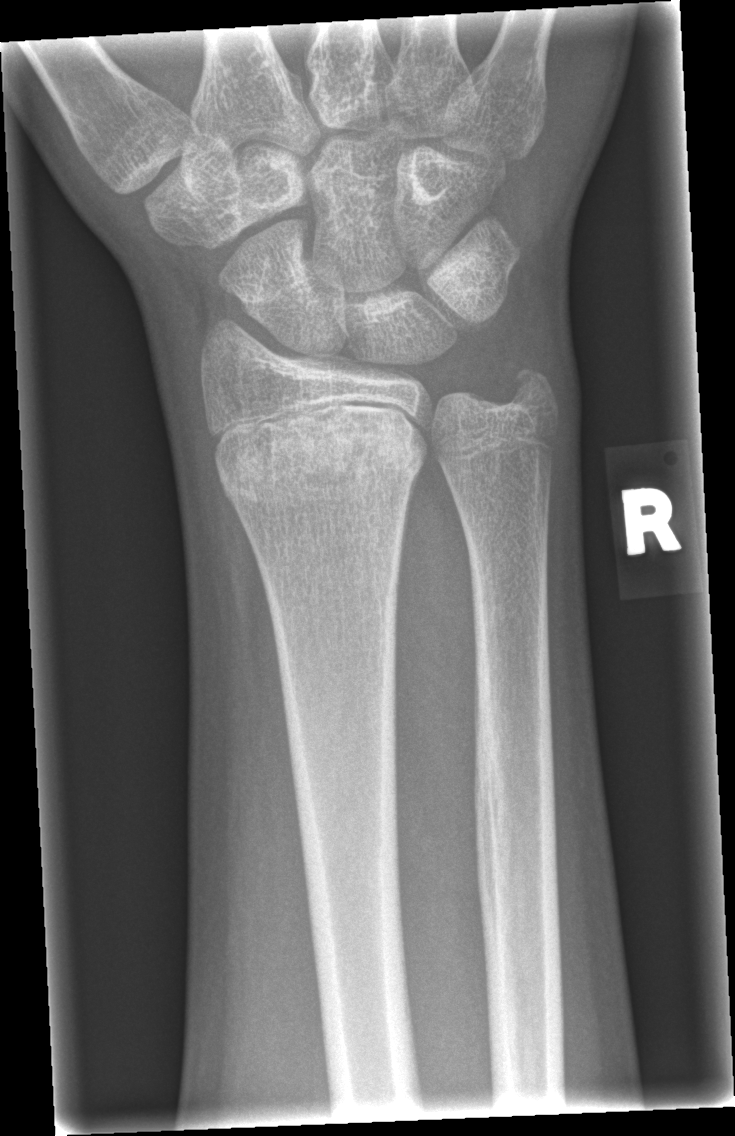 PA/AP projection; right wrist X-ray; 15.6-year-old female:
FINDINGS — (coordinates are [x1, y1, x2, y2] in image pixels) Fractures — 209,405,427,513
  489,355,567,426.